Lt plain radiograph of the wrist · lat · age 15.8 y, male · follow-up 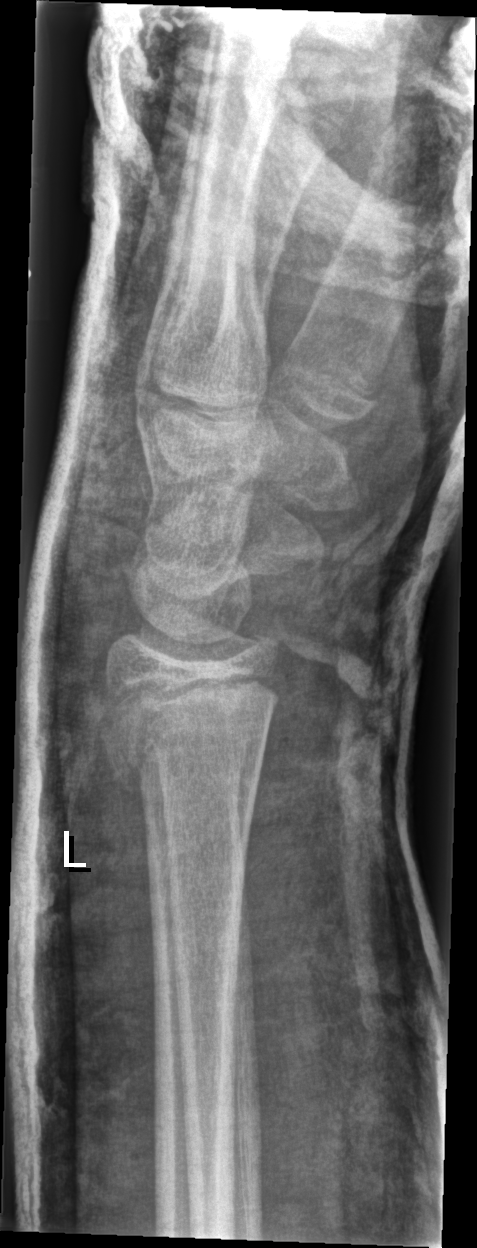   fracture: 1 @ (106, 669, 278, 767)